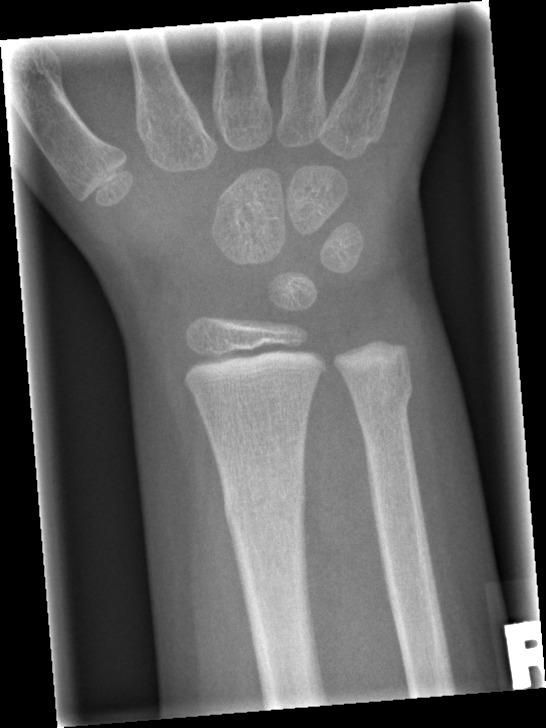

R wrist plain film; PA/AP projection.
(bounding boxes in image-pixel xyxy)
AO code: 23-M/2.1
Bone fracture: 220 470 312 533; 351 381 416 430